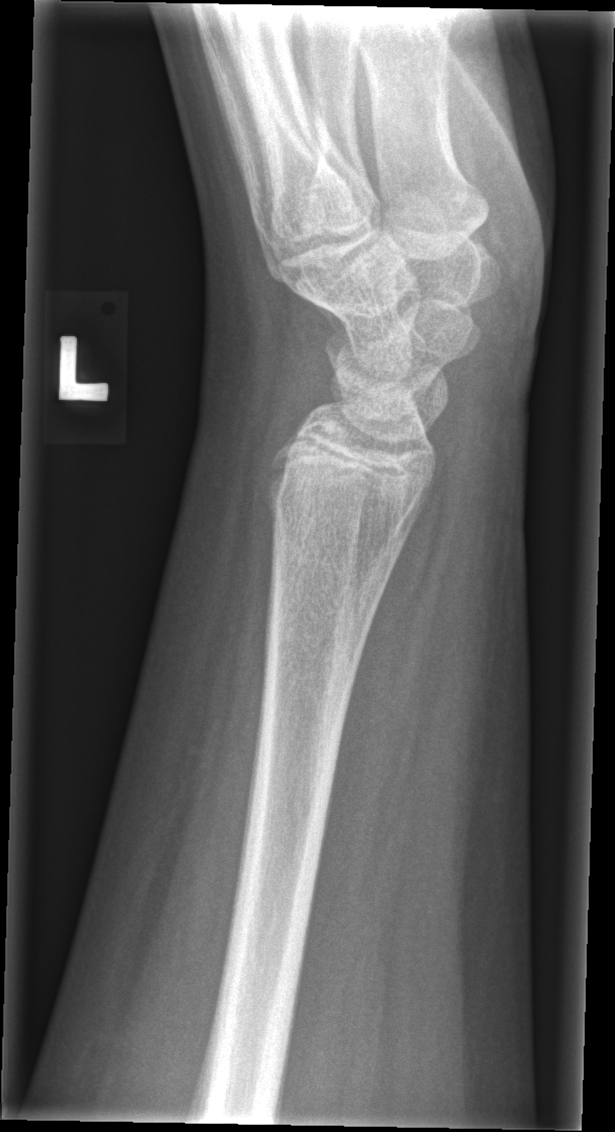

Left wrist X-ray, lat, pediatric patient (girl, age 13.5), image size 615x1132.
{"fracture": "none labeled"}